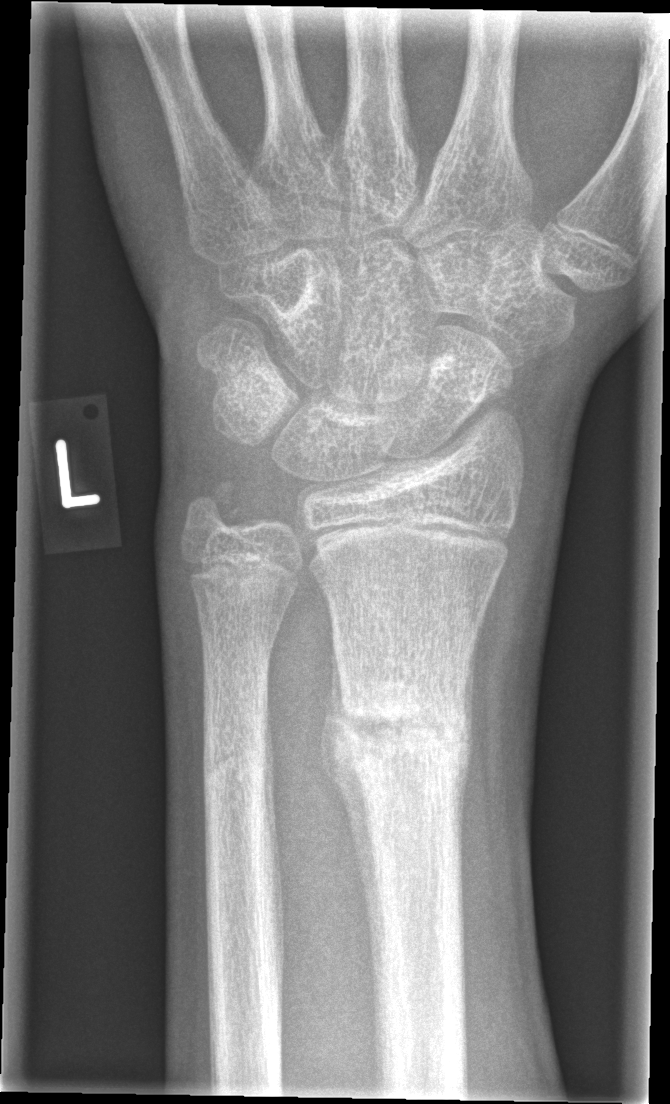
Lt wrist radiograph, frontal projection, 670 by 1104 pixels —
{
  "_coords": "coordinates are [x1, y1, x2, y2] in image pixels",
  "osteopenia": "present",
  "fracture": "(335, 686, 476, 762), (199, 726, 274, 802), (181, 475, 246, 547)",
  "periostealreaction": "2 @ (319, 624, 386, 1092) (453, 635, 483, 984)"
}